Frontal, L wrist X-ray, male, 13.9 yo, 112.5 mm image width, image size 781x1258.
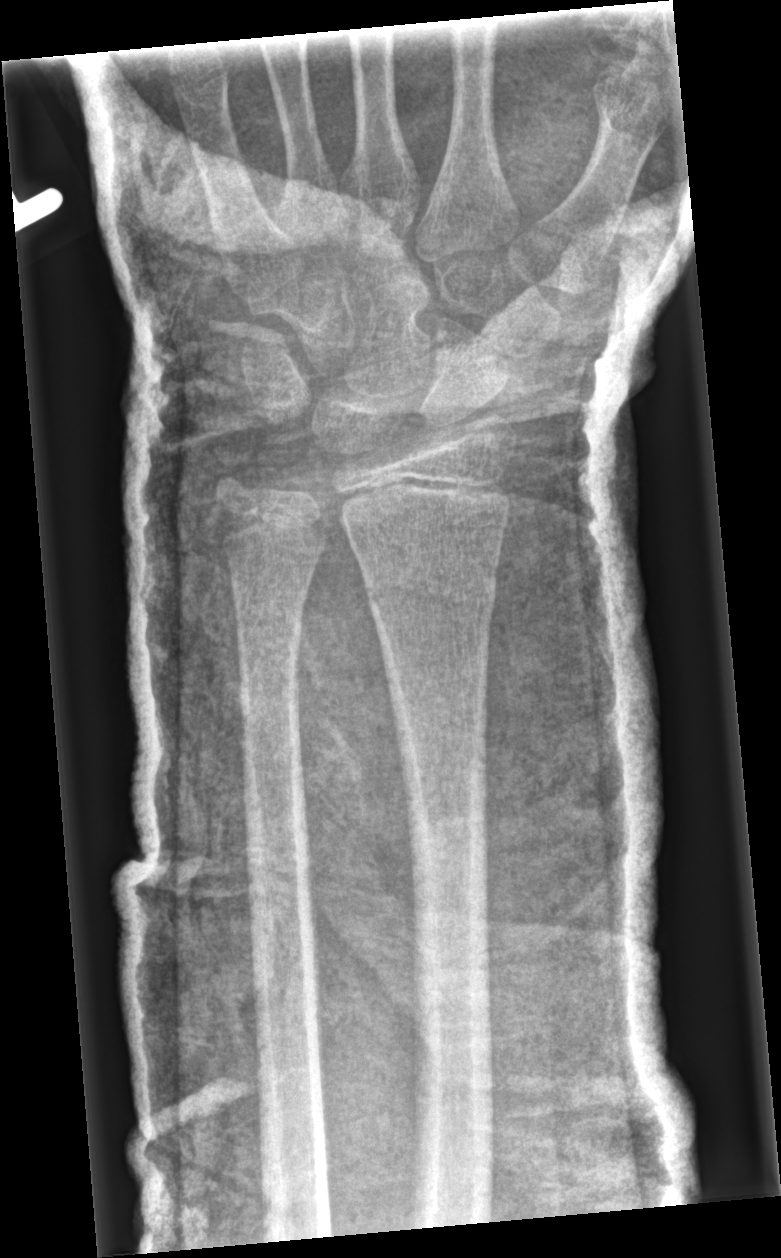 FINDINGS — Bone fracture identified at [x1=354, y1=562, x2=509, y2=620]. AO code 23-M/3.1; 23u-E/7.